Lateral projection · R wrist plain film · image width 56.4 mm.

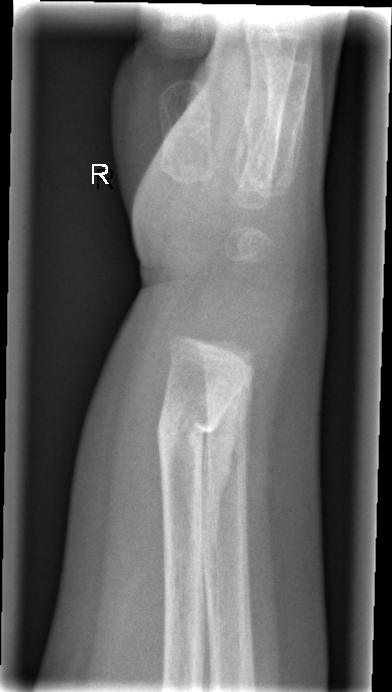   # boxes as x1,y1,x2,y2 (top-left / bottom-right, pixel units)
  fracture: [153, 393, 219, 476]
  ao: 23-M/2.1
  periostealreaction: 1 @ [200, 377, 253, 660]